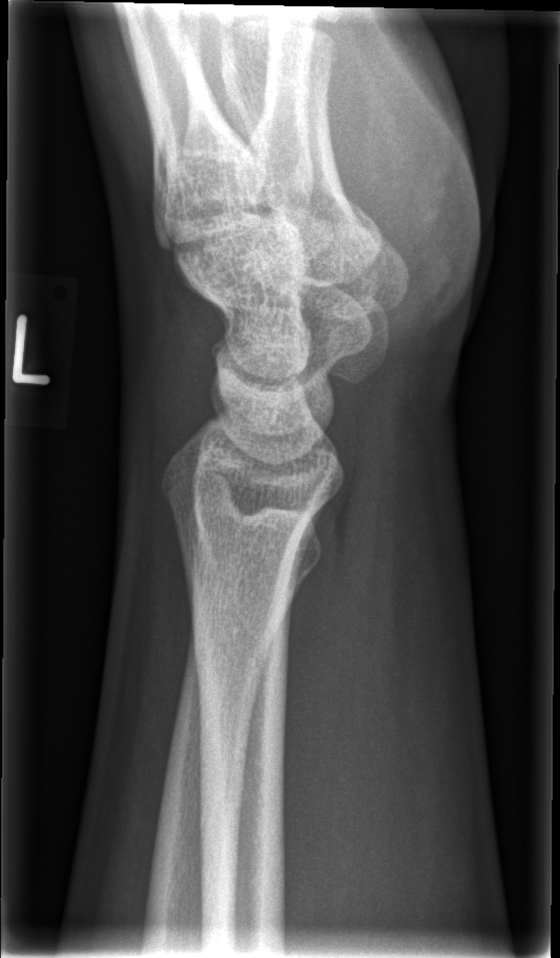
Lat view, left wrist plain radiograph of the wrist, presentation radiograph, detector: Siemens:
Q: Is there a fracture?
A: No Fx annotated